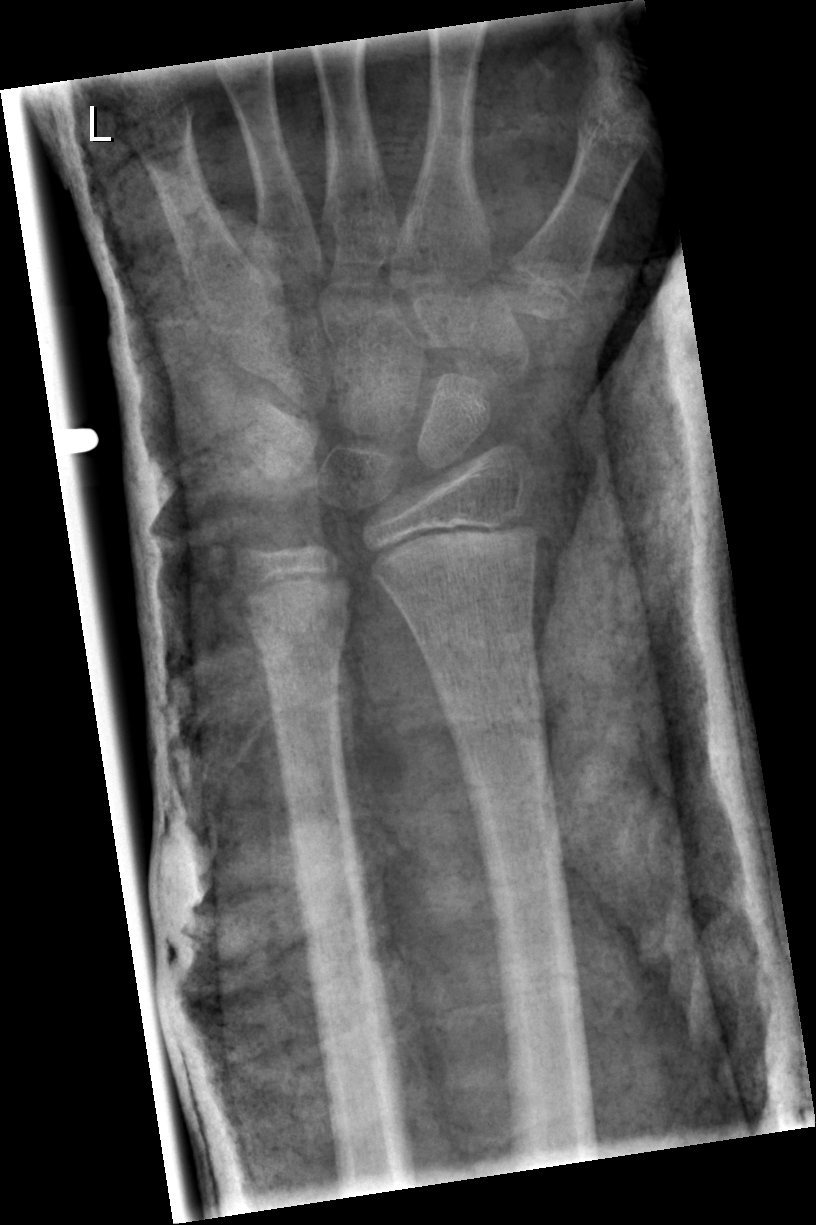
Left wrist X-ray, PA/AP view, boy, 9.8 yo, cast present
- Fx: <236,593>-<356,669>, <433,684>-<555,748>.